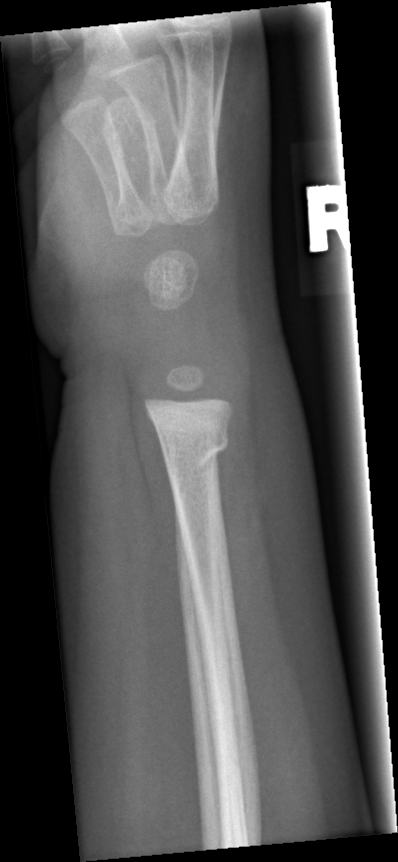 Right pediatric wrist radiograph | lat
Fracture classified AO/OTA 23-M/2.1. Fracture identified at 162 429 233 480.